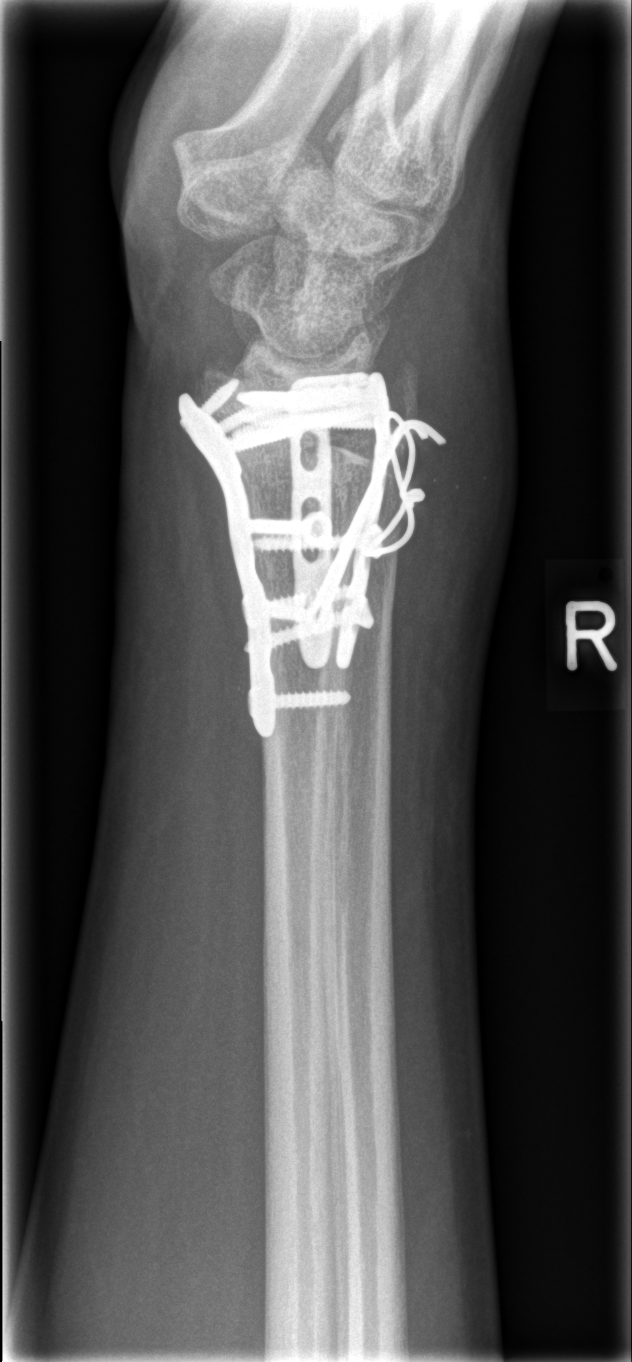

Lat · right wrist plain film · pediatric patient (boy, age 15.9) · acquired on Siemens · image width 91.0 mm · 632 by 1362 pixels:
{
  "_coords": "boxes as x1,y1,x2,y2 (top-left / bottom-right, pixel units)",
  "metal": "1 @ [175, 370, 448, 738]",
  "osteopenia": "present",
  "fracture": "none labeled"
}